Lat; R pediatric wrist radiograph; index exam; 538 by 1374 pixels — 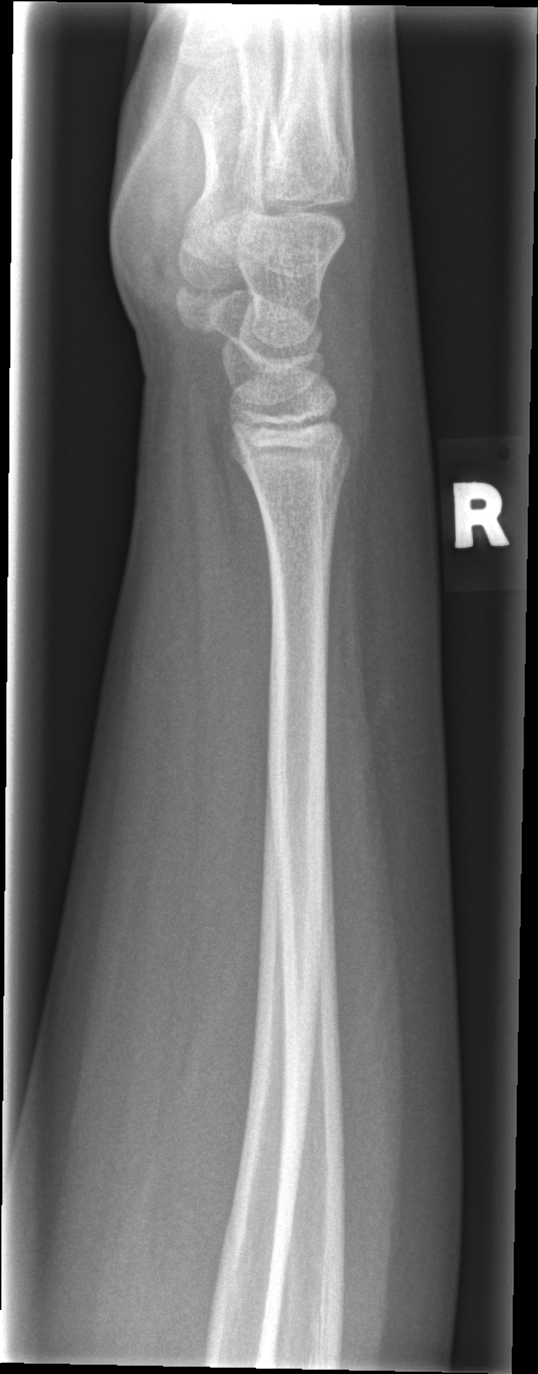
Bone fracture = none labeled